L wrist radiograph, lat, follow-up study, detector: Siemens —

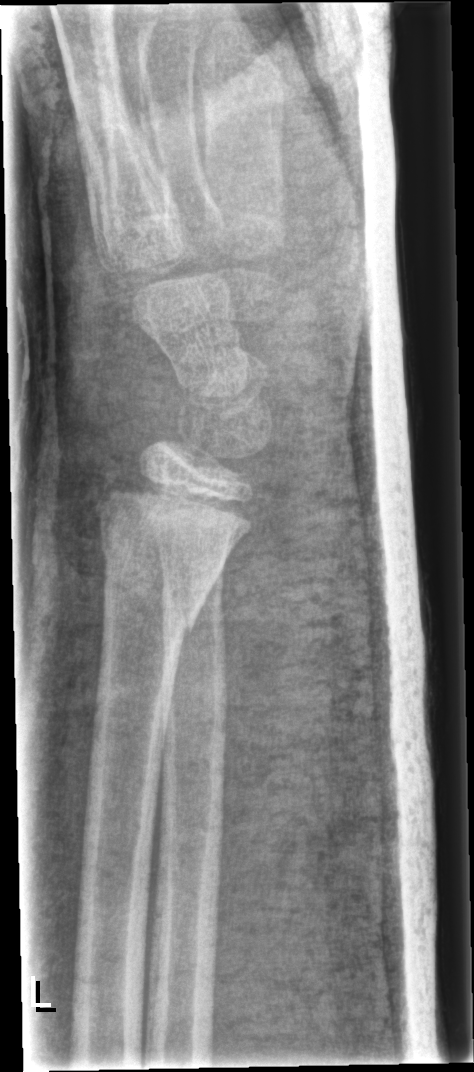
(boxes as x1,y1,x2,y2 (top-left / bottom-right, pixel units))
AO classification: 23r-M/2.1
Bone fracture: 1 @ 98 531 201 659